Lat | R wrist X-ray | 12.2-year-old male | index exam | image size 430x830: 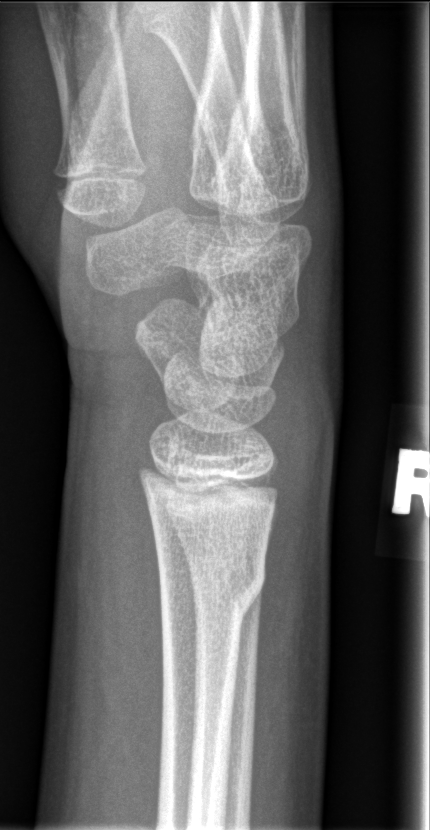 FINDINGS — One Fx at bbox(154, 553, 270, 618).